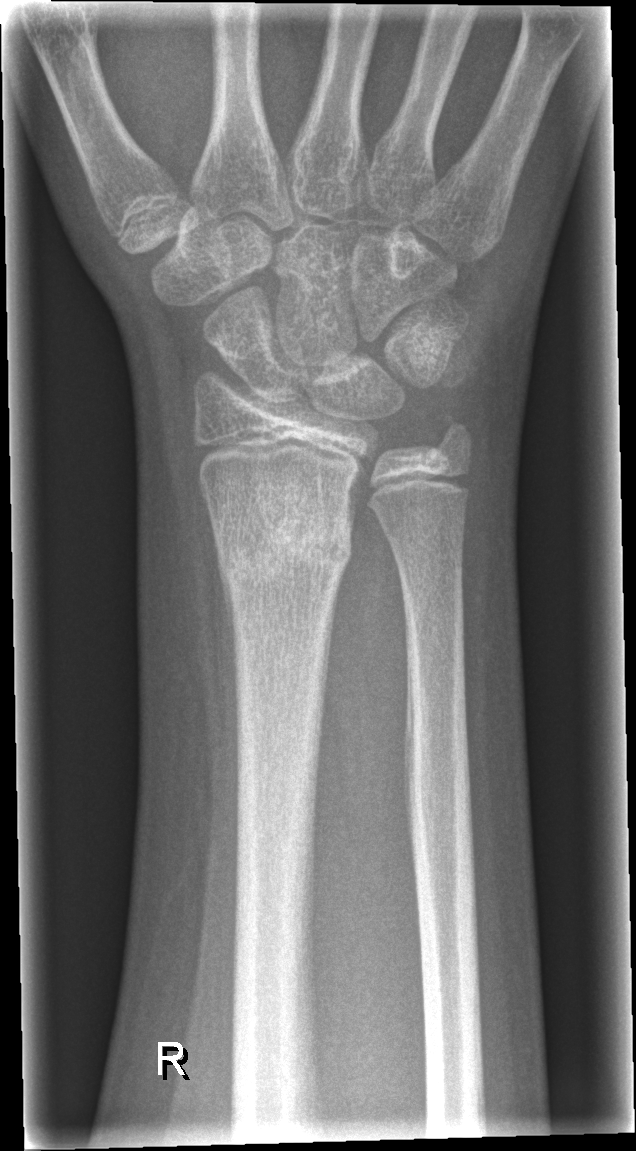 AP | right wrist plain radiograph of the wrist | detector: Siemens | 636x1151.
AO/OTA classification: 23r-M/3.1; 23u-E/7. Two fractures at (209, 504, 357, 603) (424, 407, 477, 462). Periosteal new bone — (217, 545, 235, 679).